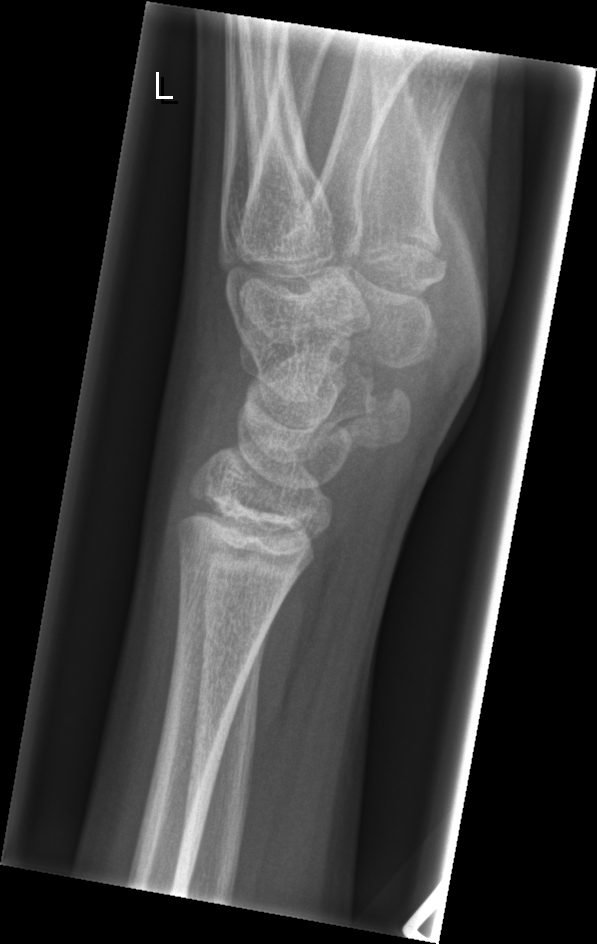 Lateral projection · Lt wrist XR · presentation radiograph.
No fracture annotation.